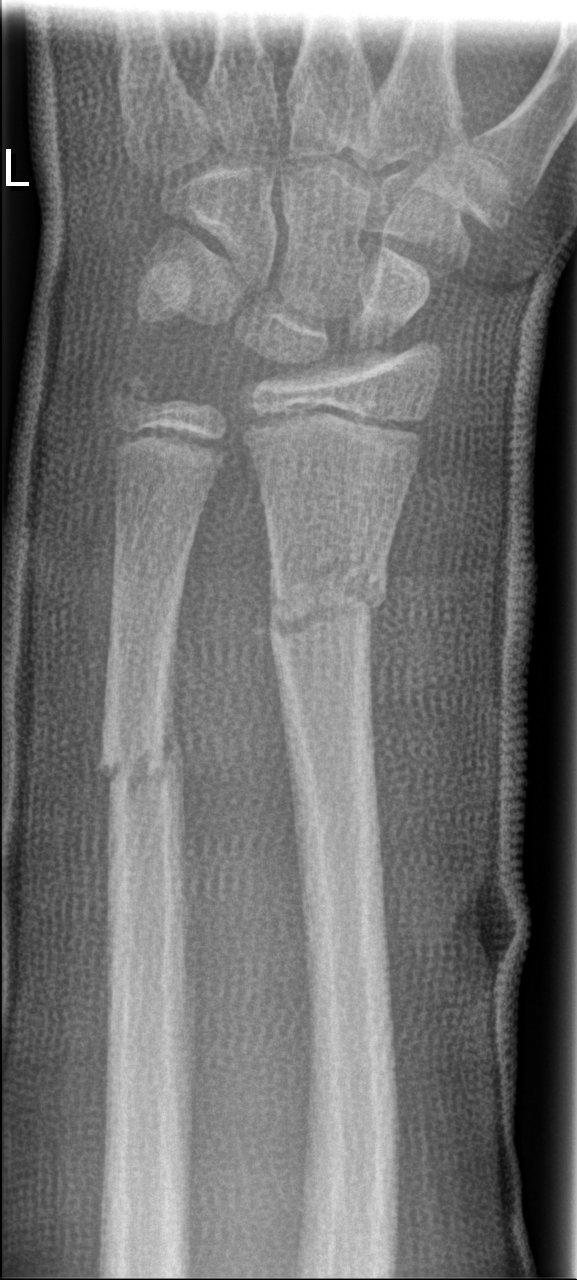 Left wrist radiograph | PA/AP view | 12.8y M —
(boxes as x1,y1,x2,y2 (top-left / bottom-right, pixel units))
AO/OTA: 23r-M/3.1; 22u-D/4.1; 23u-E/7
fracture: (left=263, top=572, right=389, bottom=641); (left=95, top=731, right=189, bottom=790); (left=102, top=364, right=164, bottom=426)